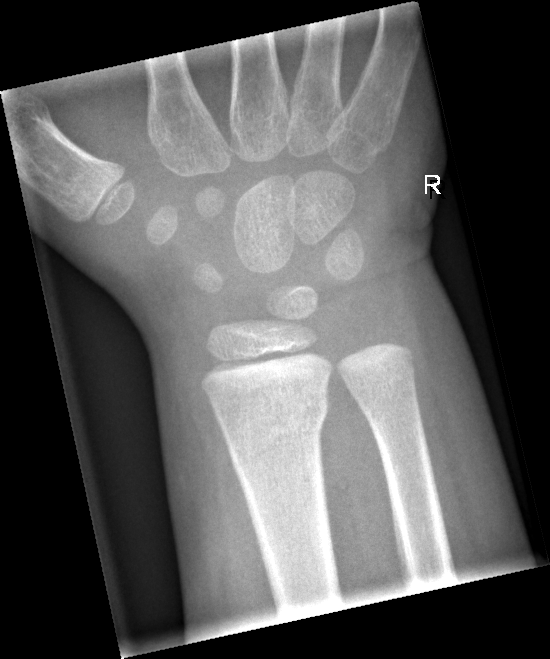 PA view | right wrist XR —
AO/OTA: 23r-M/2.1
bone fracture: 1 @ bbox(208, 383, 330, 467)